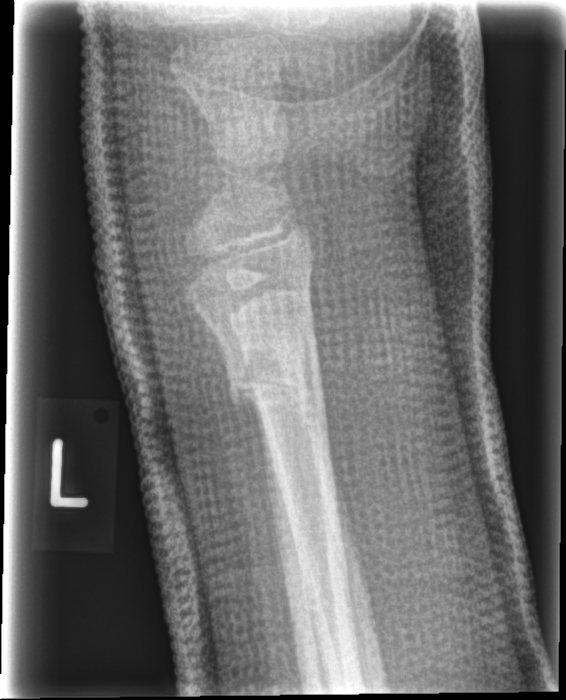

Lat view · L plain radiograph of the wrist · cast present · 566 by 700 pixels —
Bone fracture — 225,352,327,420.